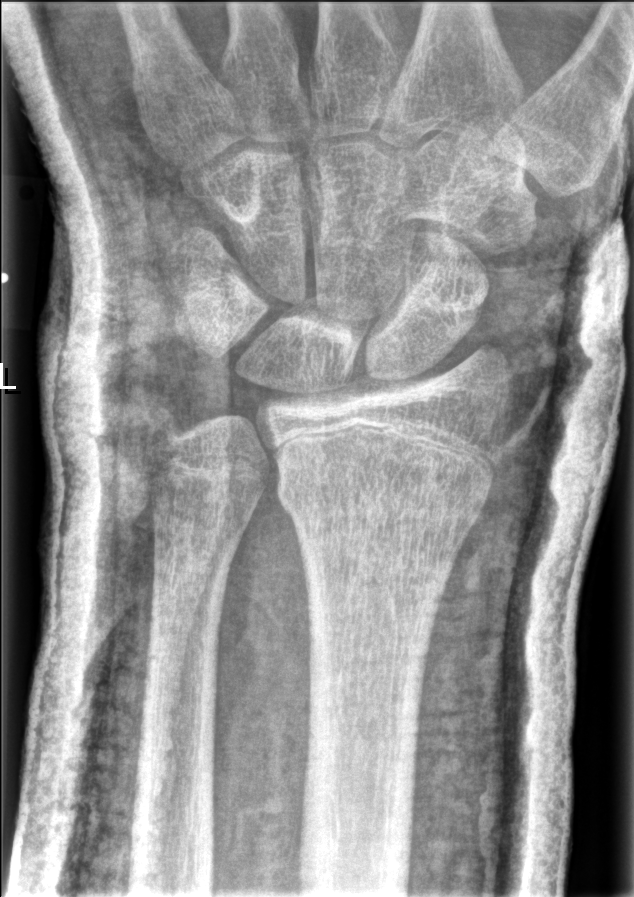

AP view | left wrist plain radiograph of the wrist | in cast —
FINDINGS: Fx — 271,469,493,543.